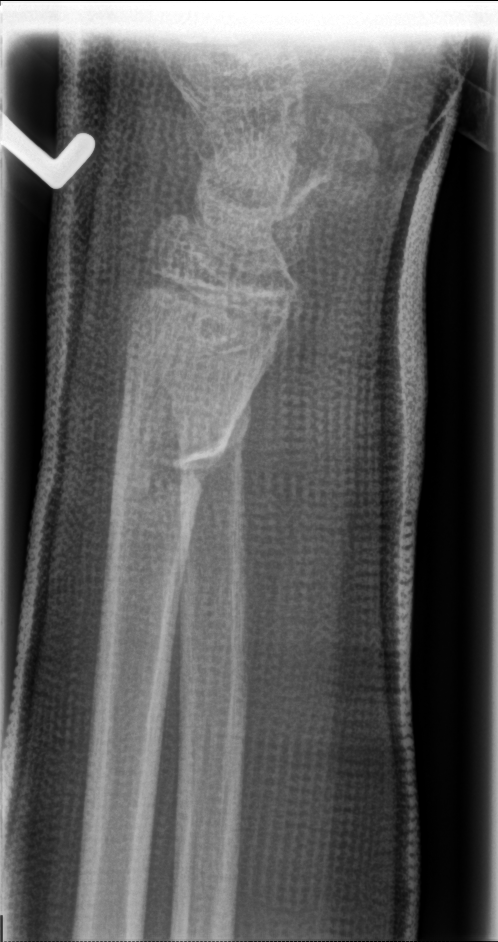 Lat view; left wrist XR; age 14.2 y, boy; cast in situ
Q: Fracture present?
A: Fracture identified at (111, 414, 230, 510) (173, 398, 256, 489)
Q: AO code?
A: AO code 23-M/3.1